Posteroanterior projection · right wrist plain film · 9.7-year-old boy · initial study · diagnosis uncertain.
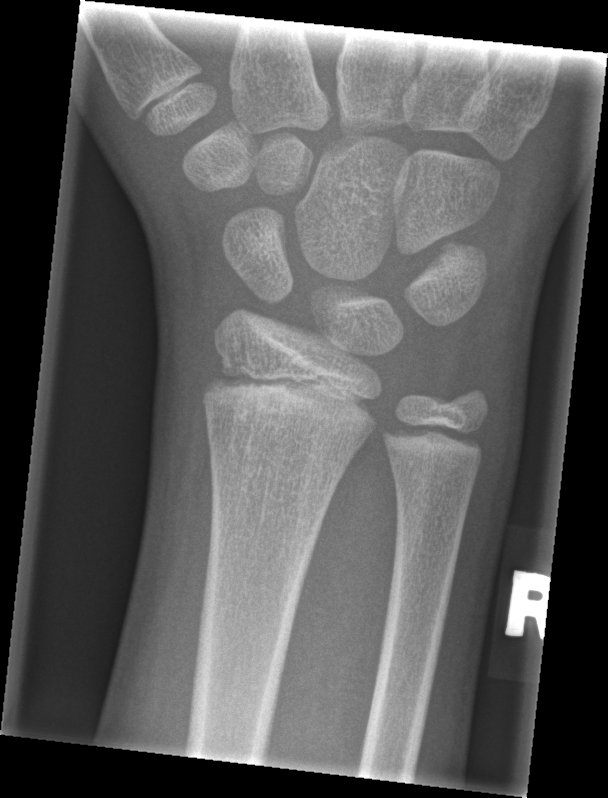
FINDINGS — AO code 23r-M/2.1. Fracture: present but not clearly seen in this view.